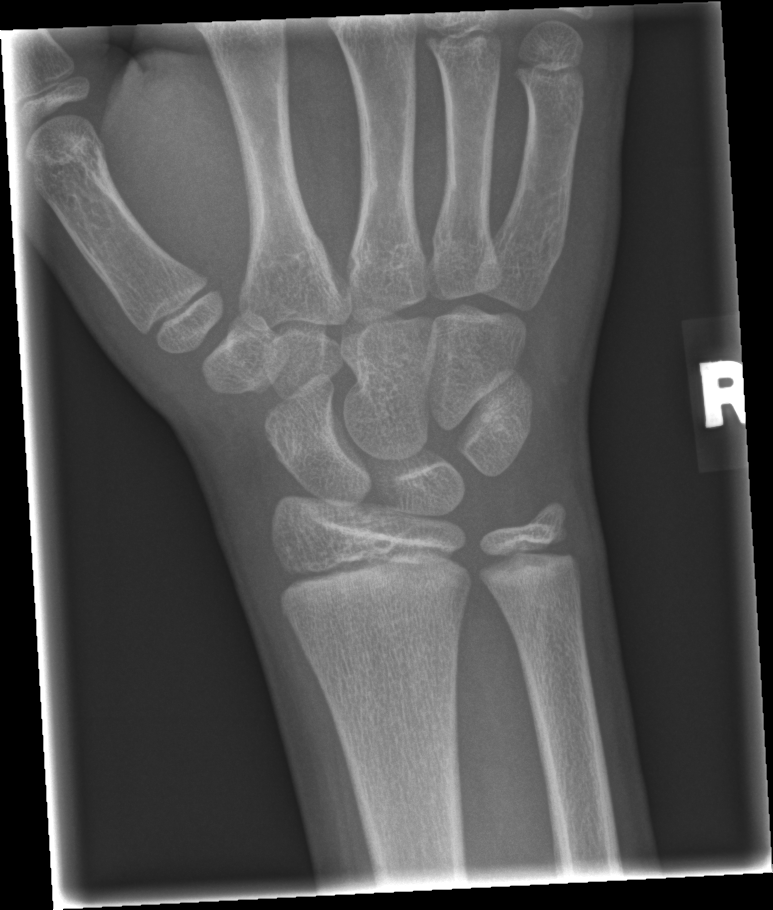 Right wrist X-ray; PA/AP projection; 12.5-year-old male; Siemens —
No fracture annotation.